Frontal view | Lt pediatric wrist radiograph | image size 538x988 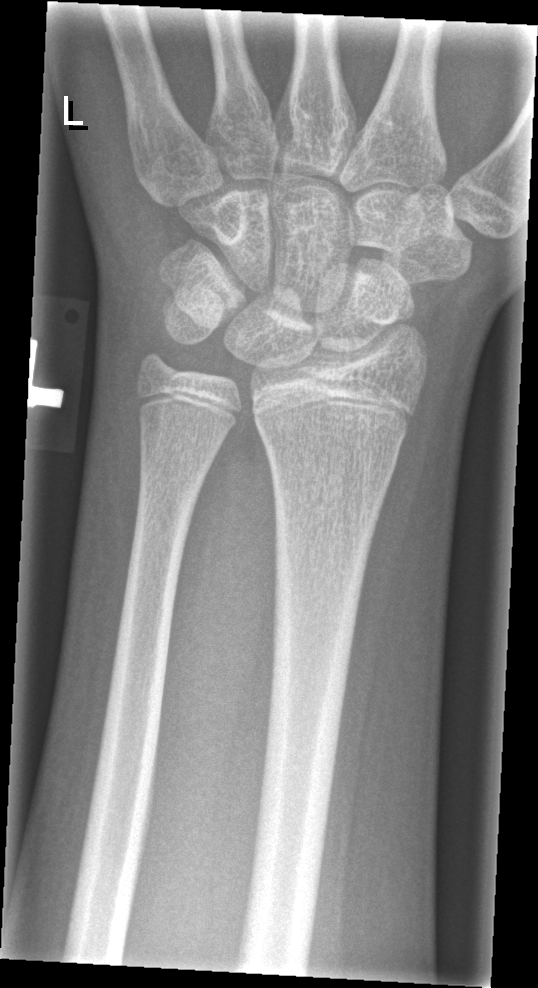
- No fracture labeled.